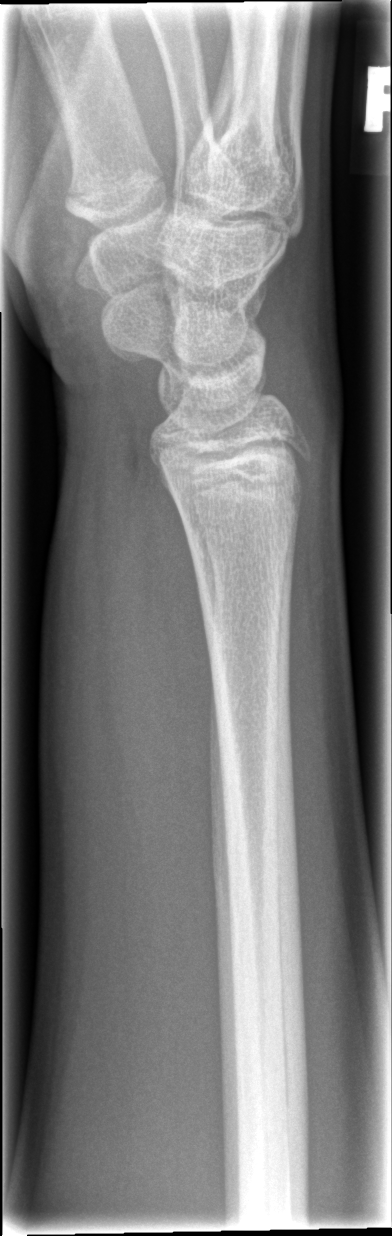
Lat projection, R pediatric wrist radiograph.
No fracture annotation.